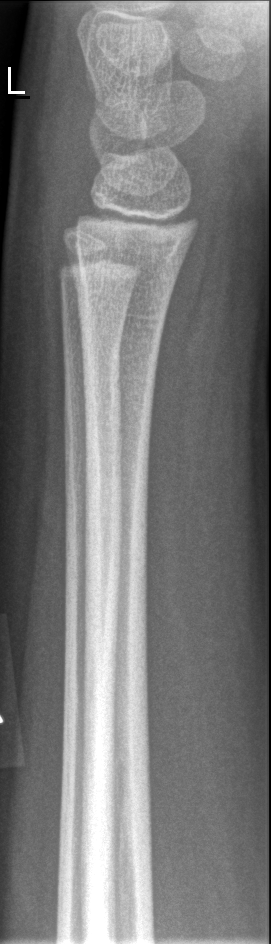

Left plain radiograph of the wrist · lateral view · pediatric patient (boy, age 10.1) —
• No fracture labeled.